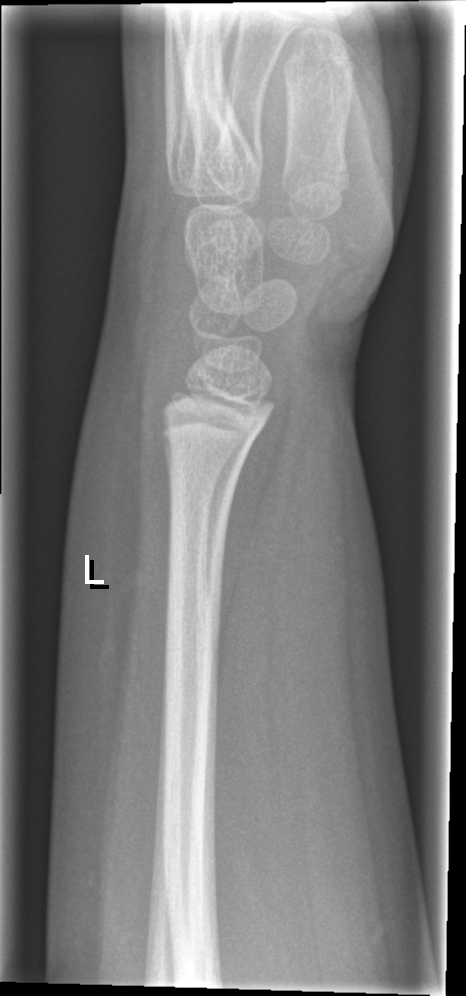 Lt wrist radiograph | lateral view | female, 5.7 yo | acquired on Siemens —
Findings: AO code 23r-M/2.1. One bone fracture at 156,408,270,463.